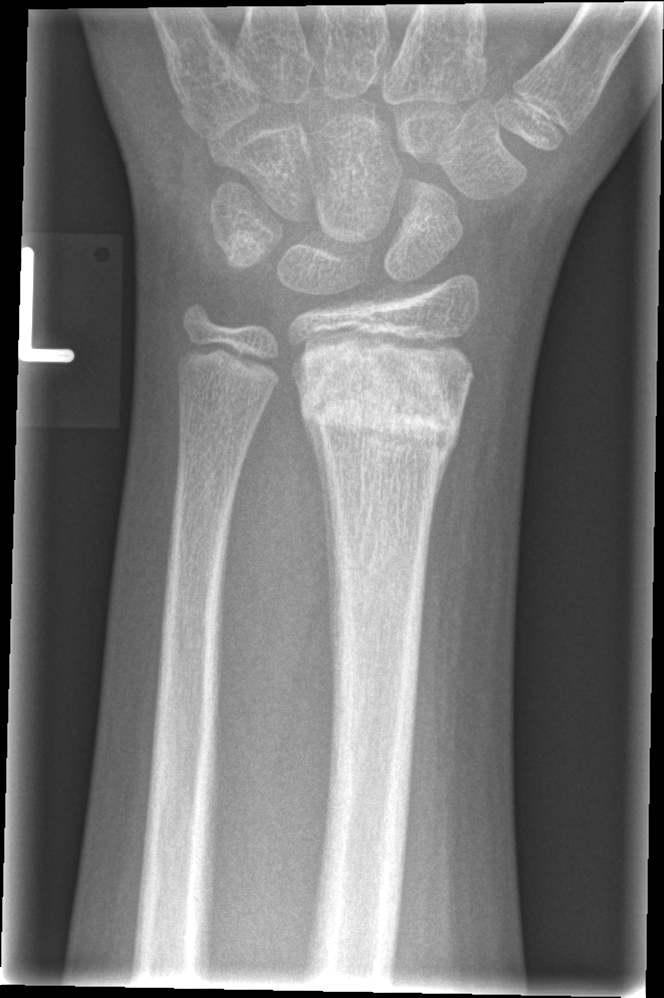 L wrist X-ray; frontal view.
One fracture at (left=289, top=345, right=476, bottom=463). Fracture classified AO/OTA 23r-M/3.1. Periosteal reaction — (left=306, top=419, right=337, bottom=692).